Right wrist pediatric wrist radiograph, lateral view

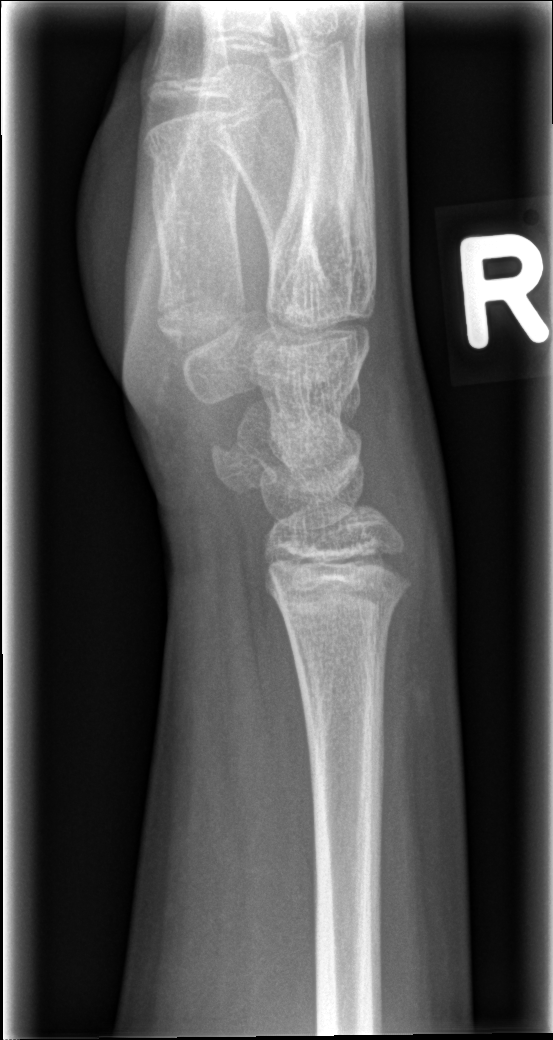

FINDINGS: (coordinates are [x1, y1, x2, y2] in image pixels) Bone fracture: (279, 568, 416, 639). AO code 23r-M/2.1.